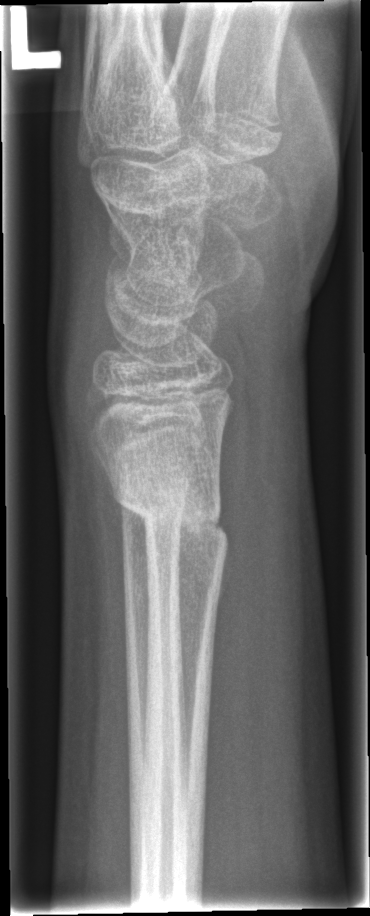
L pediatric wrist radiograph · lateral projection · pediatric patient (girl, age 11.4) · follow-up study
FINDINGS — (bounding boxes in image-pixel xyxy) AO/OTA classification: 23r-M/3.1; 23u-E/7. Reduced bone mineral density. Fracture identified at 107,476,234,562.